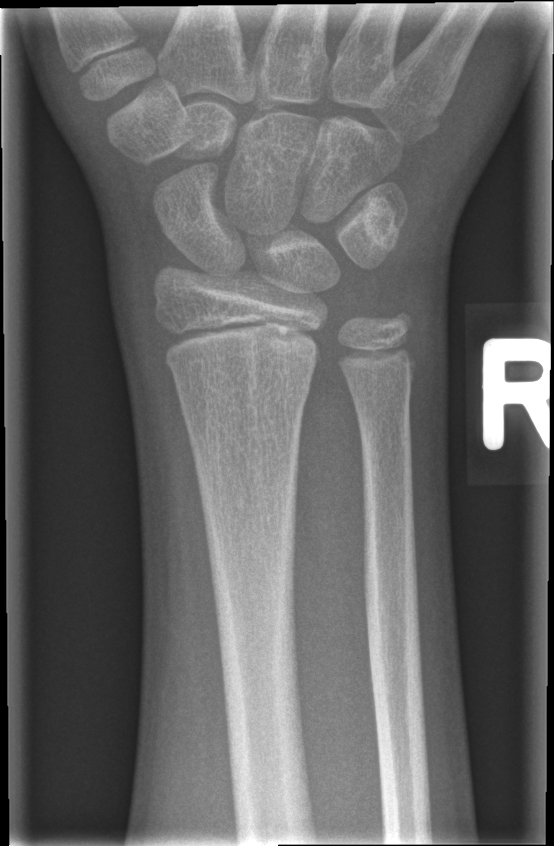

R wrist XR · posteroanterior
Findings: Fracture classified AO/OTA 23r-M/2.1. Bone fracture identified at [x1=173, y1=364, x2=314, y2=412].